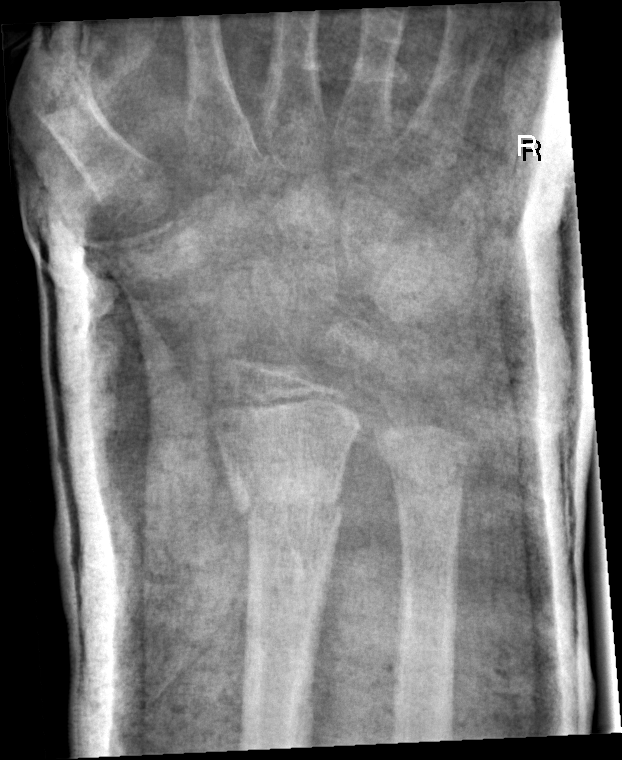

Right wrist plain film · PA/AP projection —
Bone fracture: (231, 472, 346, 535)
AO/OTA: 23r-M/3.1; 23u-M/2.1